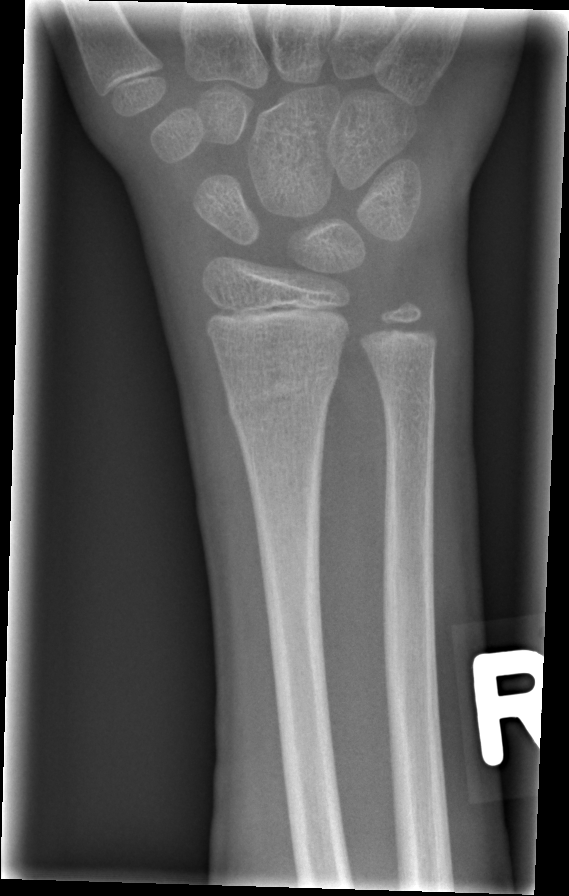
Right wrist XR | PA/AP projection | age 9.2 y, male | image size 569x896 —
FINDINGS: (boxes as x1,y1,x2,y2 (top-left / bottom-right, pixel units)) AO/OTA classification: 23r-M/2.1. Fx — 225 367 339 431.